Frontal, left wrist XR, pediatric patient (boy, age 13.4), cast in situ, image width 90.7 mm
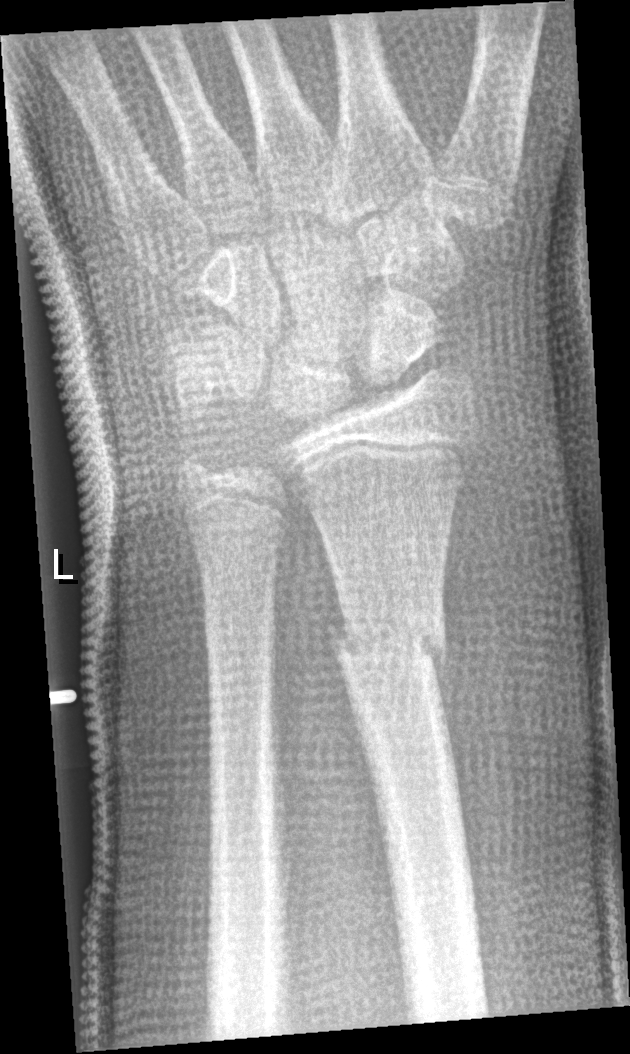 FINDINGS — Fx — bbox(326, 589, 452, 691) bbox(170, 438, 229, 496).